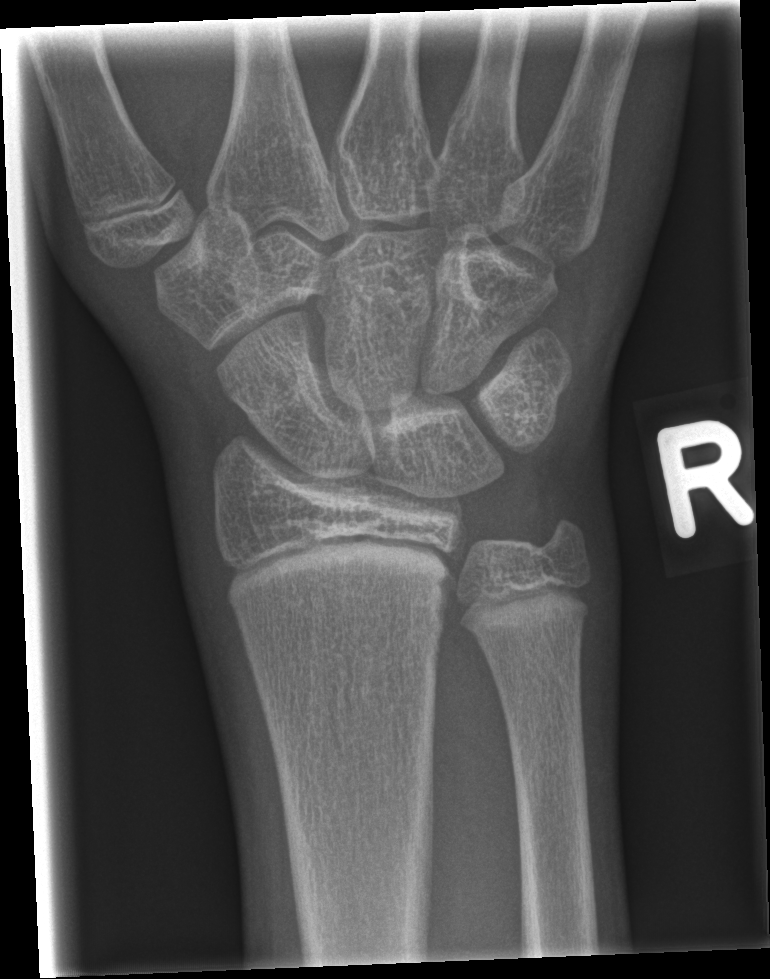
R plain radiograph of the wrist; PA; 770 x 979 px.
  fracture: none labeled